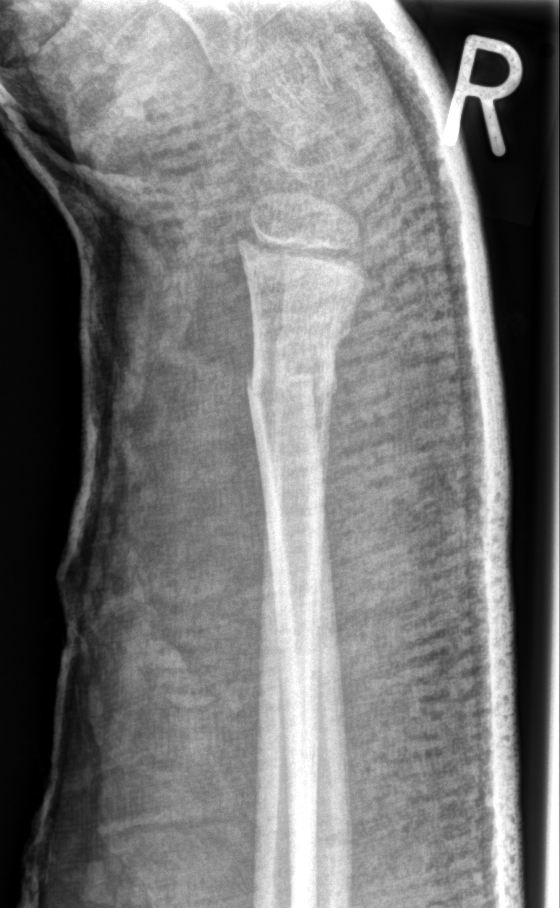 Rt plain radiograph of the wrist | lat view | age 7.8 y, male | follow-up study
{"_coords": "bounding boxes in image-pixel xyxy", "ao": "23-M/3.1", "fracture": "[243, 360, 341, 417], [277, 304, 356, 350]"}